PA/AP | Rt plain radiograph of the wrist | 8.3y M | image size 742x1206

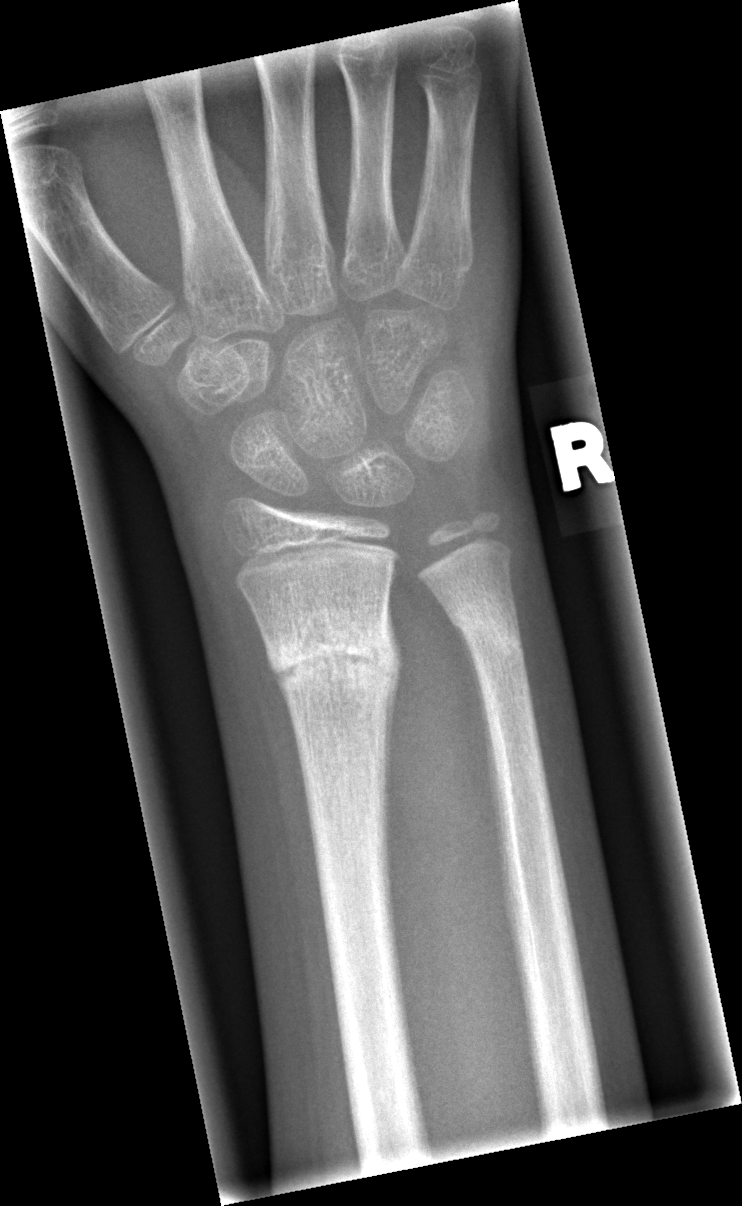 (coordinates are [x1, y1, x2, y2] in image pixels)
Q: AO code?
A: Fracture classified AO/OTA 23-M/2.1
Q: Any periosteal thickening?
A: Periosteal thickening: <453,625>-<507,897>; <384,586>-<404,824>
Q: Fracture present?
A: Two Fx at <258,603>-<403,712>; <444,598>-<530,668>